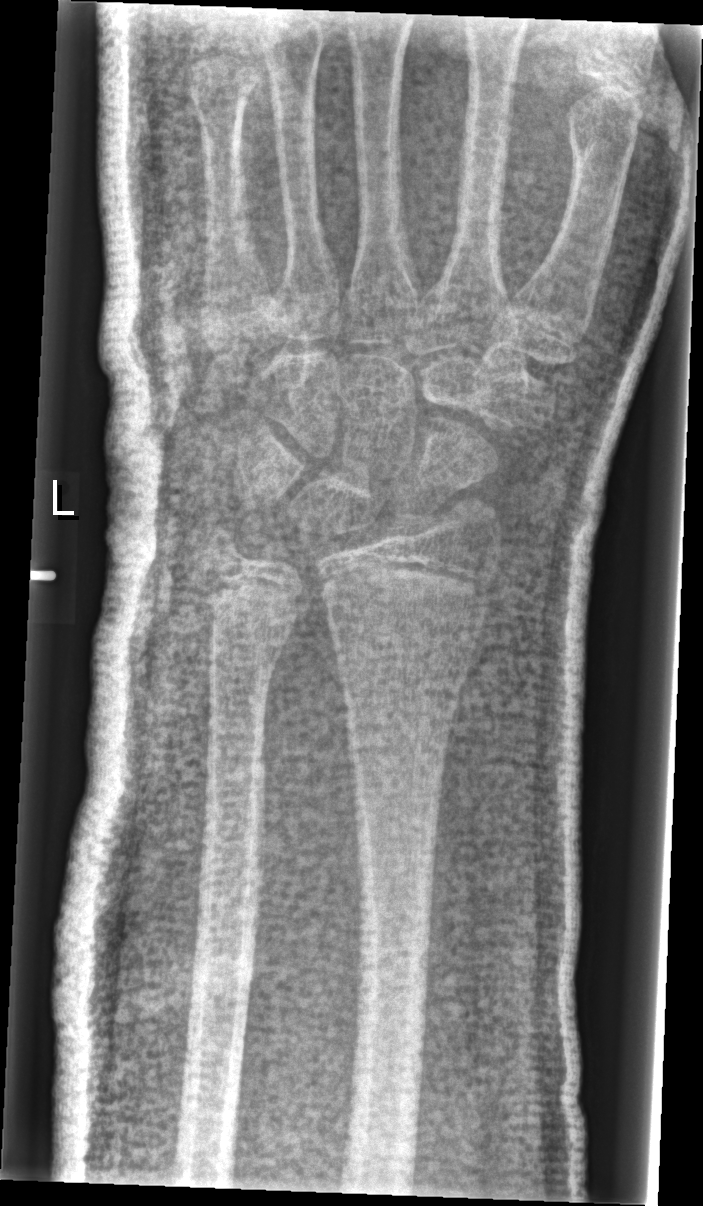
Lt wrist X-ray | posteroanterior | 12.4y F | subsequent exam
Fx: present but not clearly seen in this view. AO/OTA classification: 23r-M/3.1.